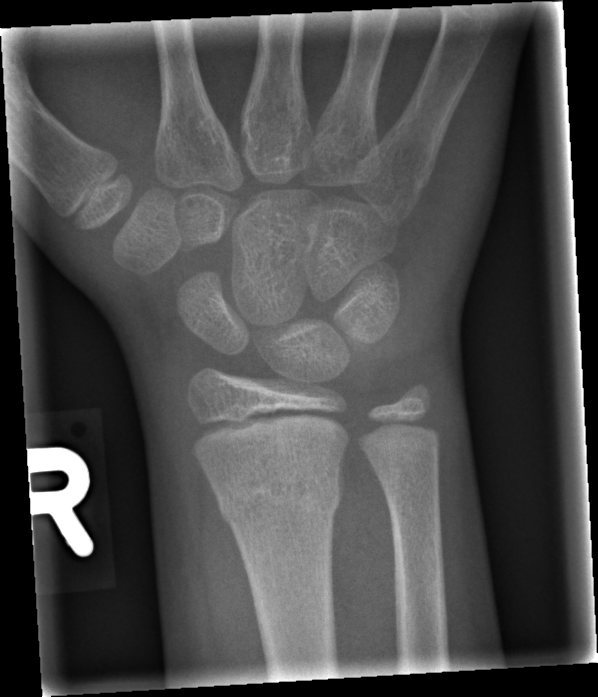
AP · right wrist radiograph · girl, 7.7 yo.
(bounding boxes in image-pixel xyxy)
Fracture = 1 @ (left=216, top=470, right=344, bottom=528)